Posteroanterior · L plain radiograph of the wrist · in cast · 639 by 930 pixels
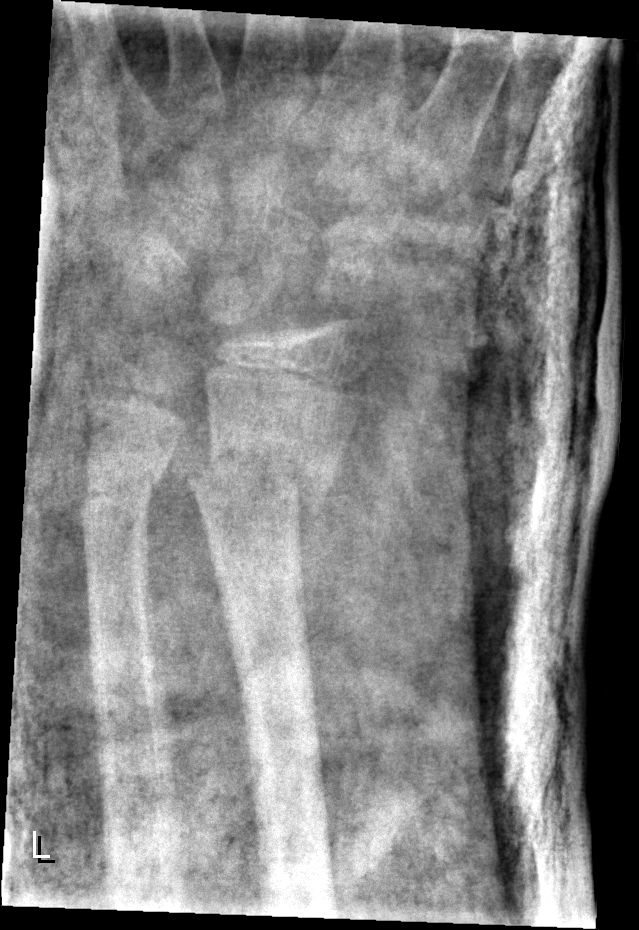

{
  "_coords": "pixel coordinates, top-left origin, xyxy",
  "ao": "23-M/3.1",
  "fracture": "[184, 415, 343, 531]; [75, 459, 168, 519]"
}